Lt wrist plain film | PA view | subsequent exam | image 125.9 mm wide. 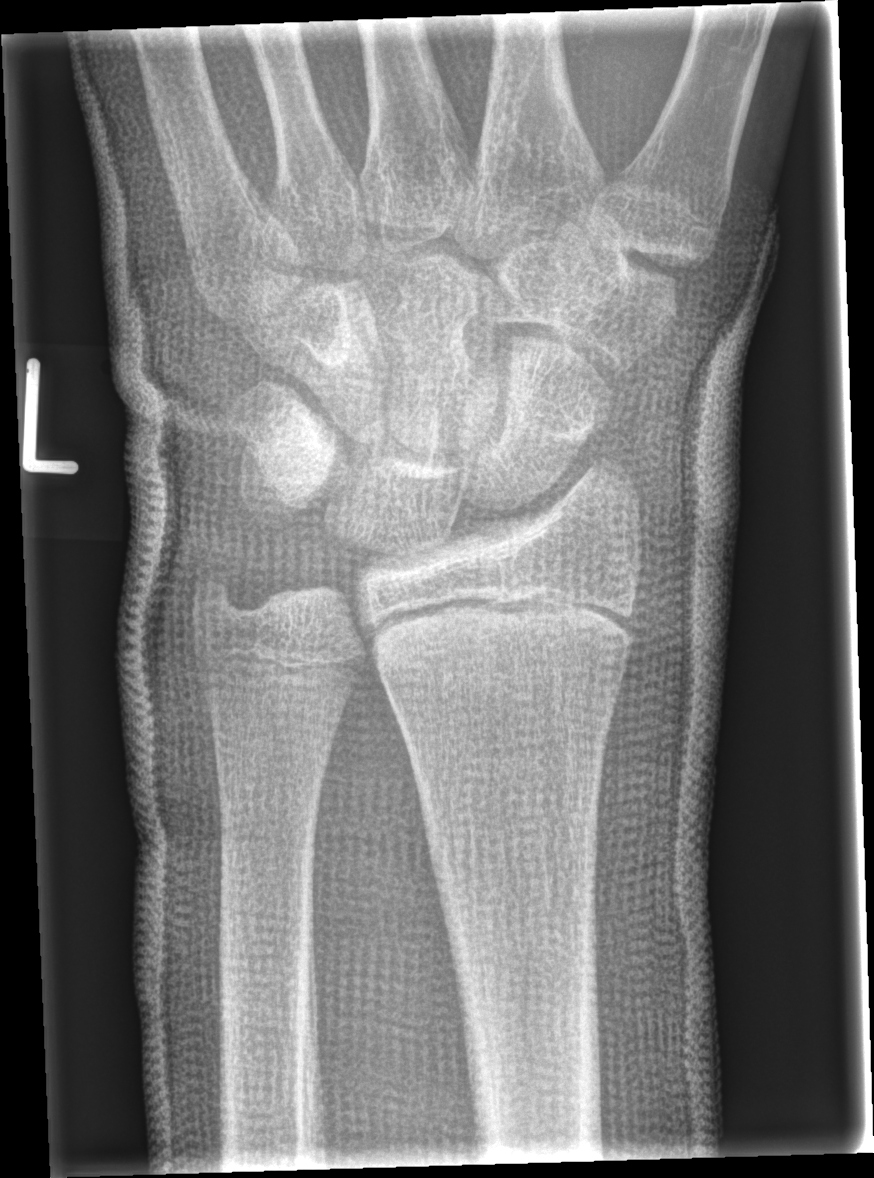 fracture: (373, 590, 640, 690)
ao: 23r-E/2.1